Left wrist plain radiograph of the wrist; lat projection; female, 8.2 yo; in cast
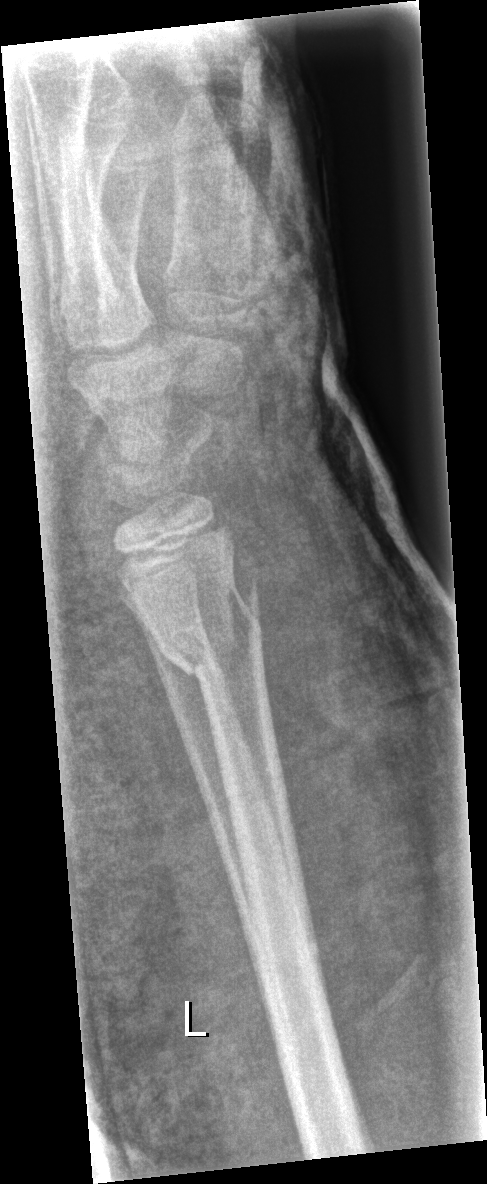 bone fracture = (158, 573, 269, 697)